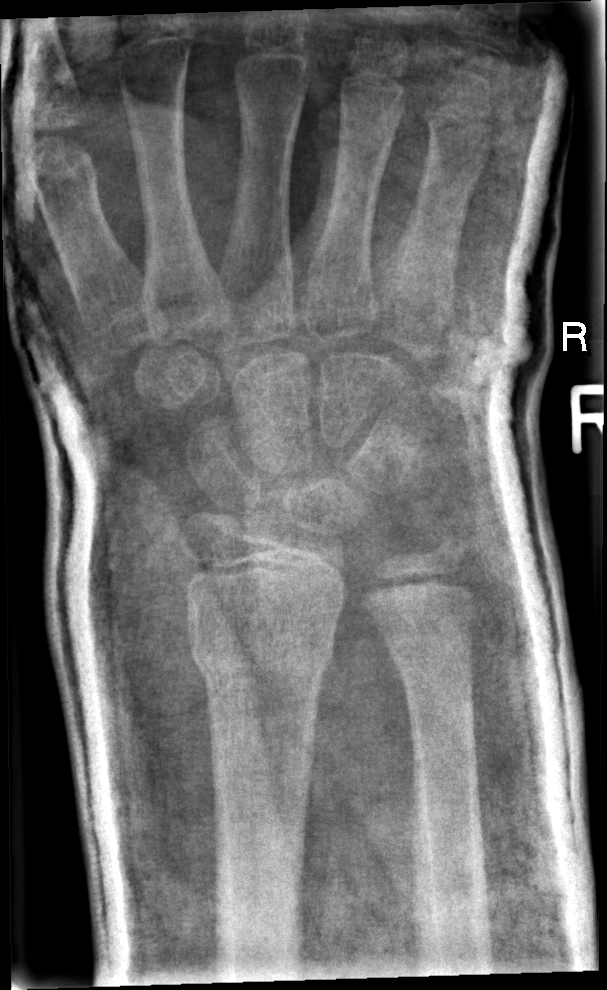 Right wrist radiograph; PA; follow-up study; cast present; 87.4 mm image width —
Fx identified at [x1=185, y1=620, x2=340, y2=697]; [x1=383, y1=630, x2=480, y2=685].
AO code 23-M/2.1.